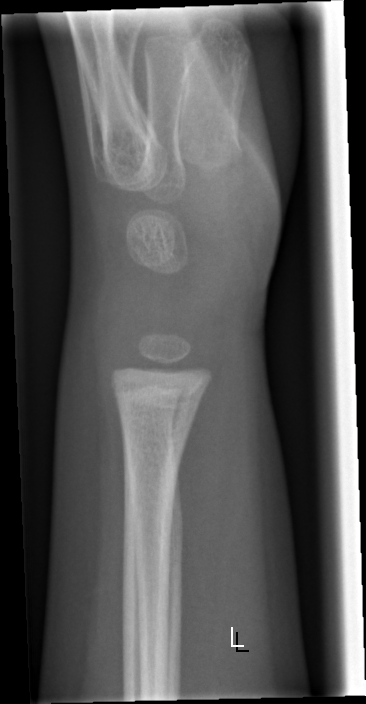

L wrist plain film | lateral | 3.1y M | index exam | acquired on Siemens —
• No fracture labeled.